Lat projection | R pediatric wrist radiograph | 11.8y F.

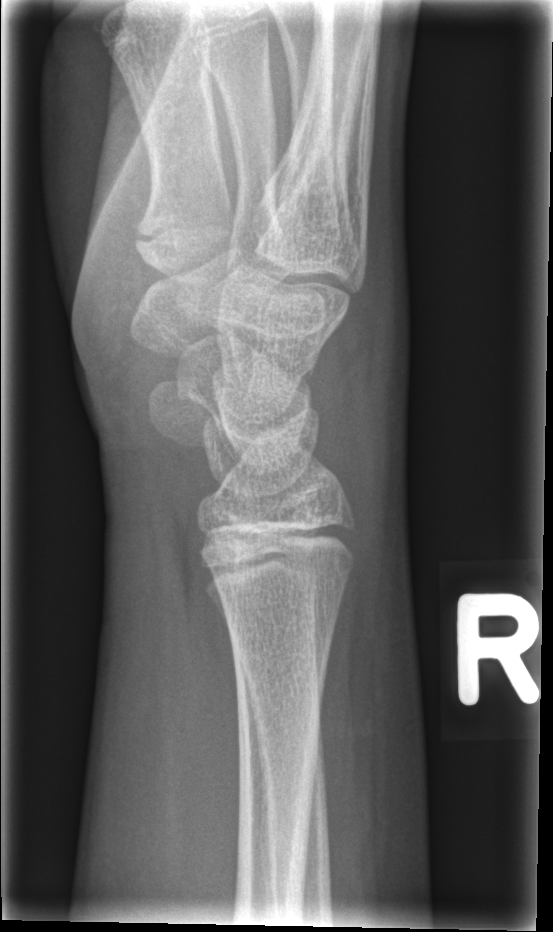
Findings: Fx: none.